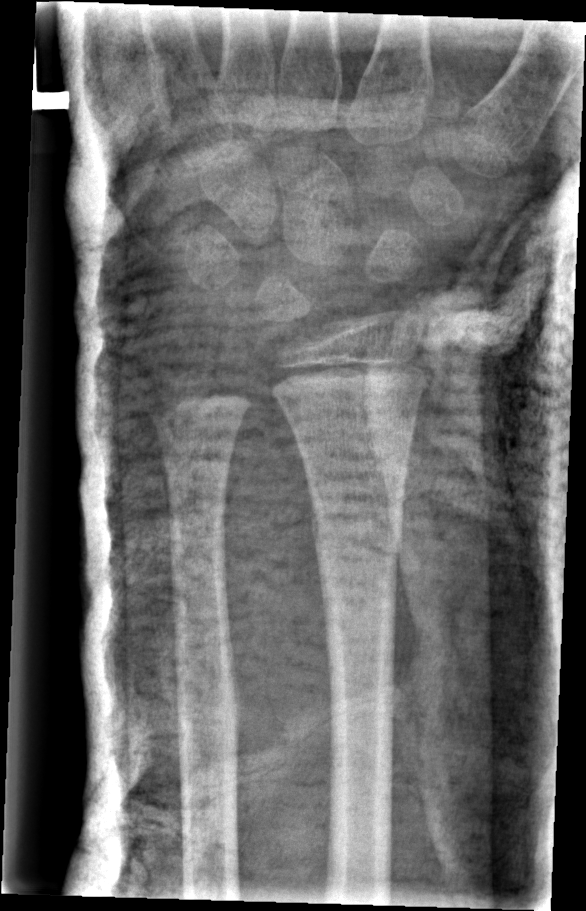

AP projection; L wrist X-ray —
Bounding boxes in image-pixel xyxy.
Fx identified at bbox(307, 512, 406, 579).